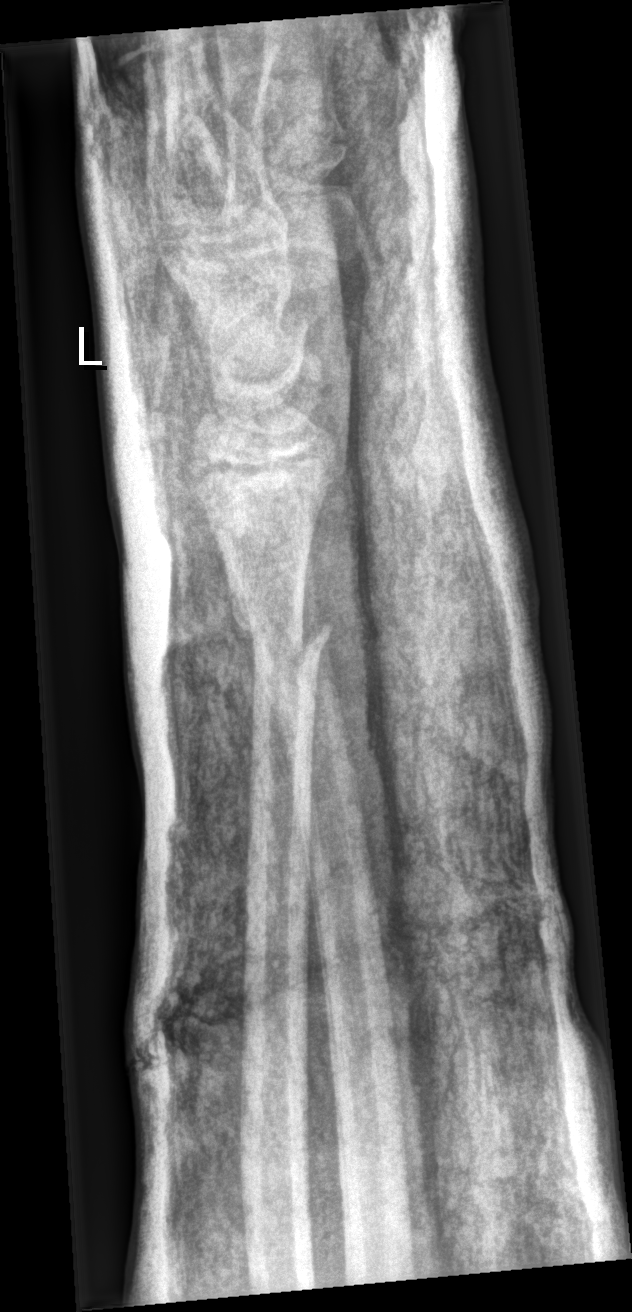
L wrist plain film | lateral projection | age 14.5 y, male | follow-up | detector: Siemens | 632x1312 —
fracture: 228,586,334,685
ao: 23-M/3.1